Lat view · L pediatric wrist radiograph · pediatric patient (male, age 12.3) · image 83.8 mm wide
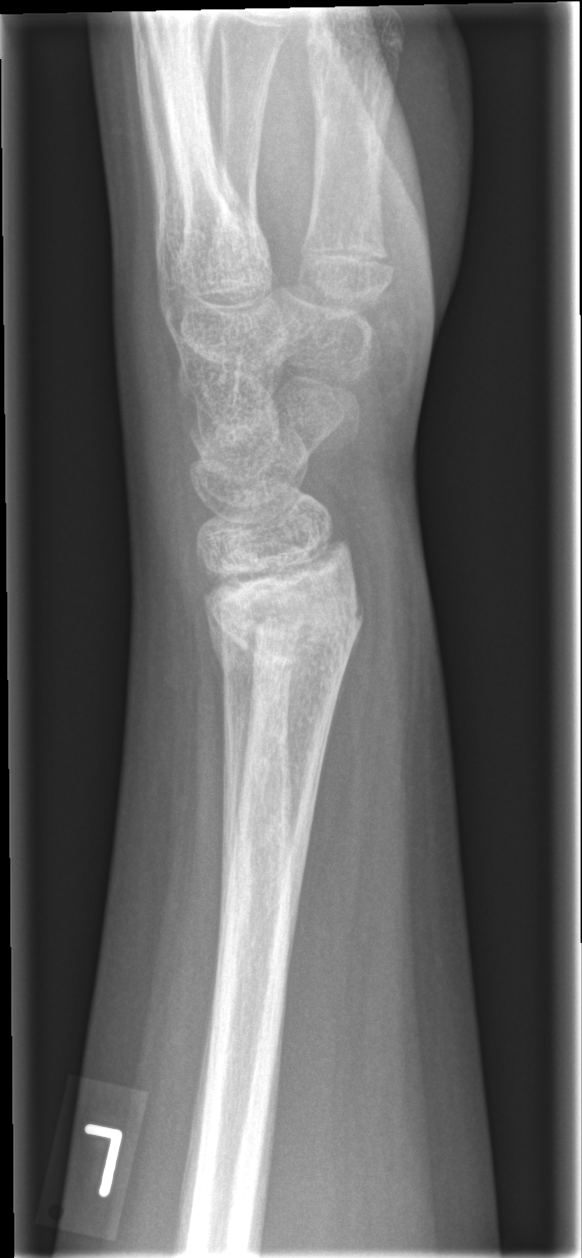 osteopenia = present
bone fracture = 1 @ (205, 576, 364, 669)
periosteal thickening = 1 @ (217, 636, 256, 922)
AO code = 23r-M/3.1; 23u-E/7